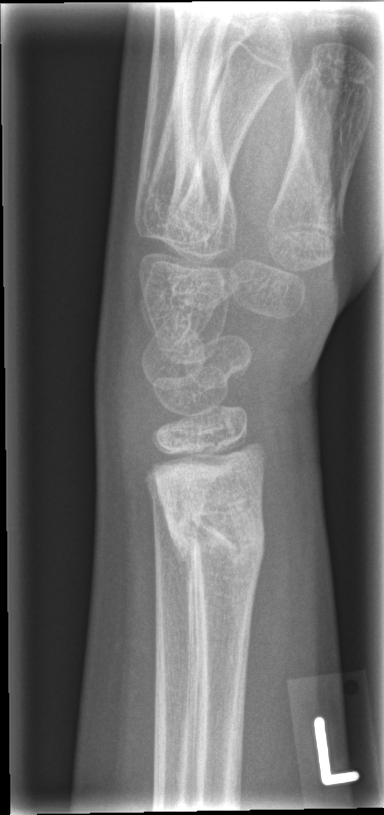
Left wrist X-ray · lateral projection · 6.1-year-old female.
fracture = bbox(162, 492, 269, 571)
AO classification = 23r-M/2.1